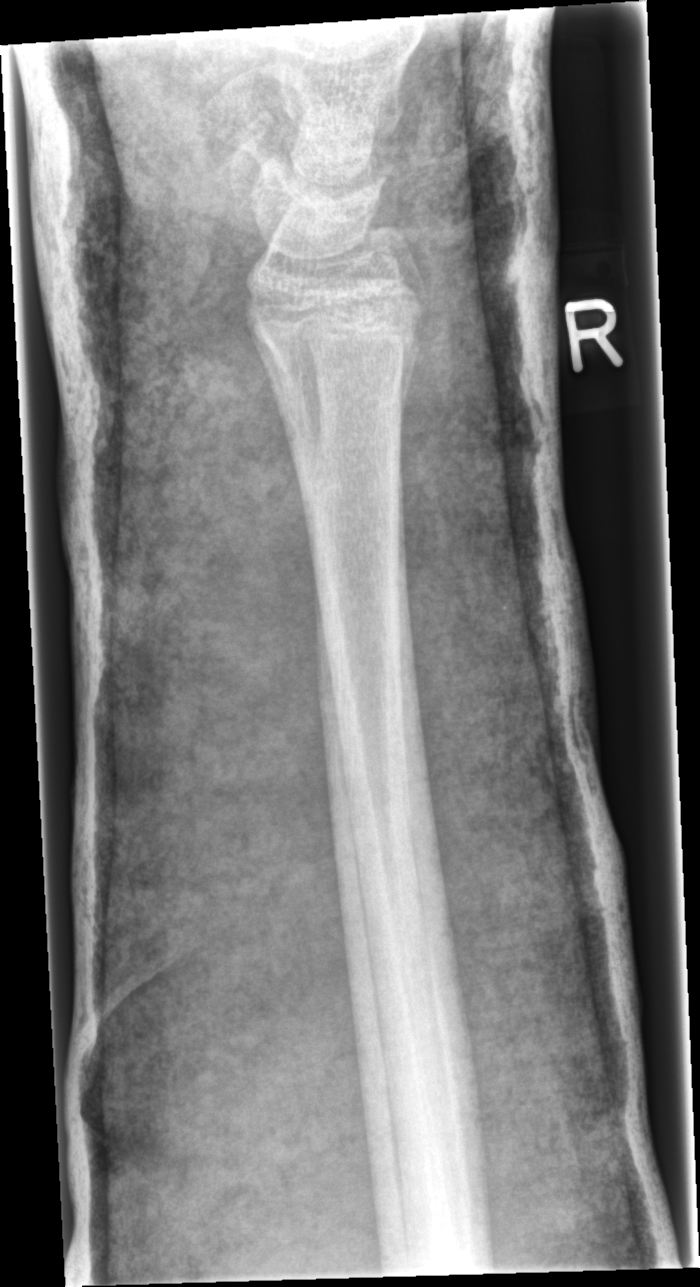 Right plain radiograph of the wrist, lateral view, 16.4y M, image size 700x1287.
fracture = none labeled